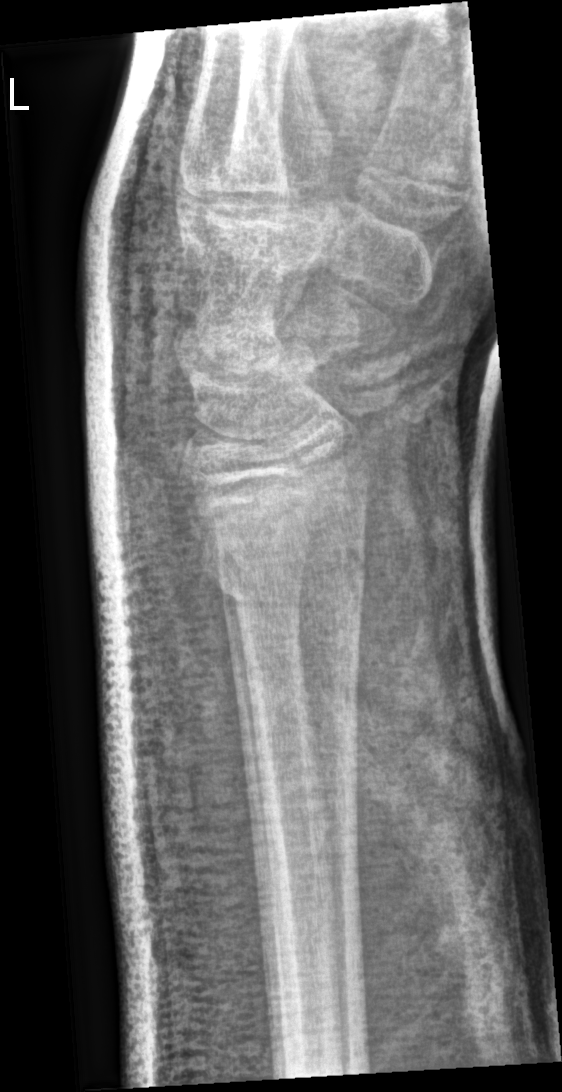

Lat · left wrist X-ray · follow-up · cast present.
ao: 23r-M/2.1
fracture: 198,535,372,630